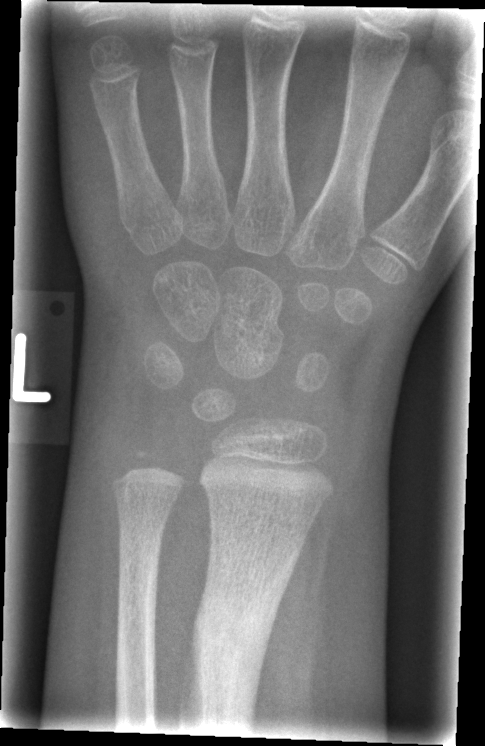

Lt plain radiograph of the wrist · PA
- Pixel coordinates, top-left origin, xyxy.
- Fx identified at 192,579,284,688.